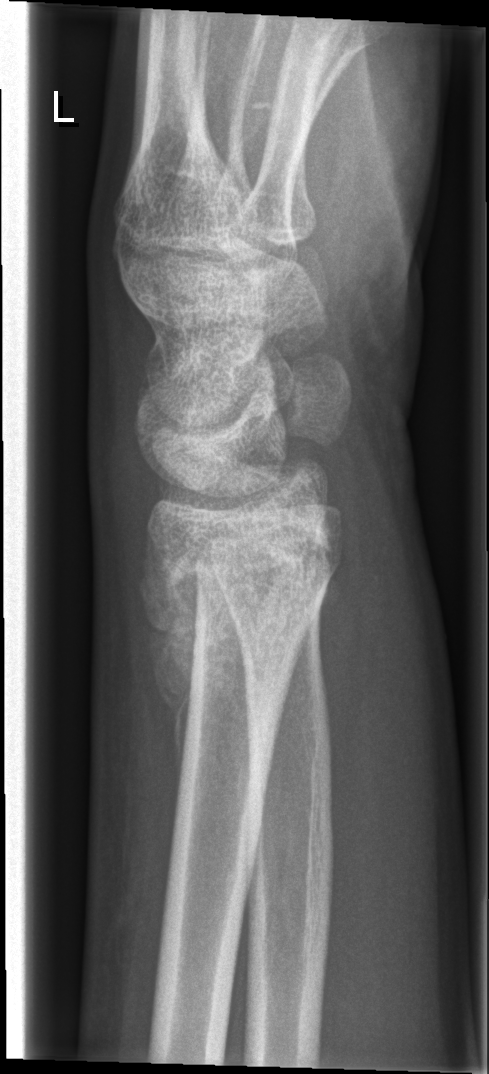 Lat · Lt wrist XR · pediatric patient (boy, age 17.3) · Siemens · 489x1074
Pixel coordinates, top-left origin, xyxy. Periosteal thickening: 132 534 198 794. Bone fracture: 147 528 348 748.